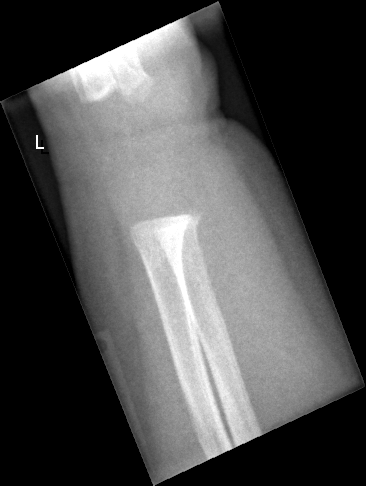
Lateral projection; Lt wrist radiograph; age 0.2 y, girl; presentation radiograph; image 52.7 mm wide
bone fracture: present but not clearly seen in this view